Posteroanterior · right wrist X-ray · 10.2-year-old boy —

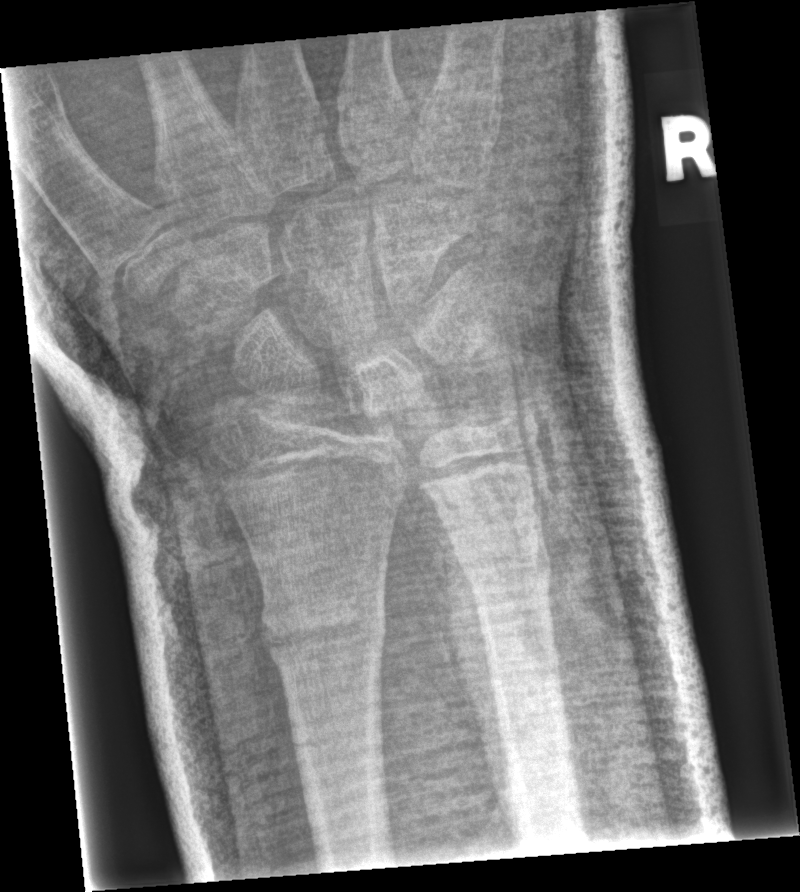
Pixel coordinates, top-left origin, xyxy.
Bone fractures — 254,582,390,664 | 450,531,558,604.